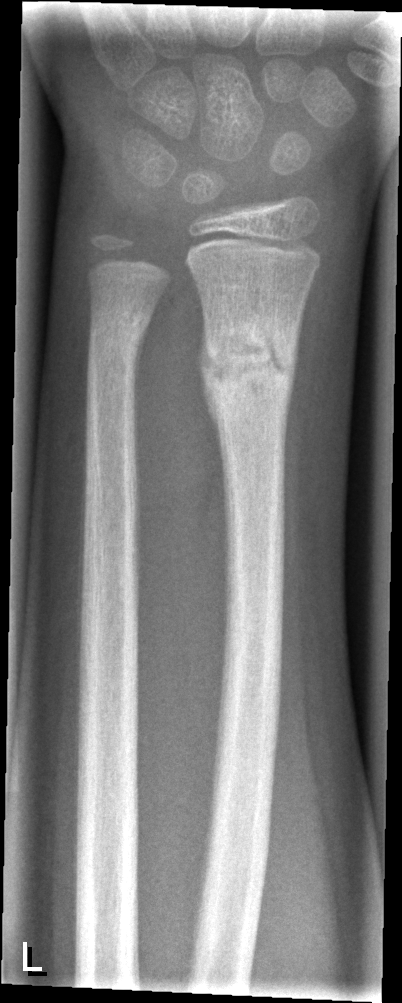

PA/AP view · Lt wrist radiograph · pediatric patient (girl, age 5.8).
AO code 23-M/3.1.
Fracture identified at <196,308>-<304,418>, <83,305>-<155,368>.